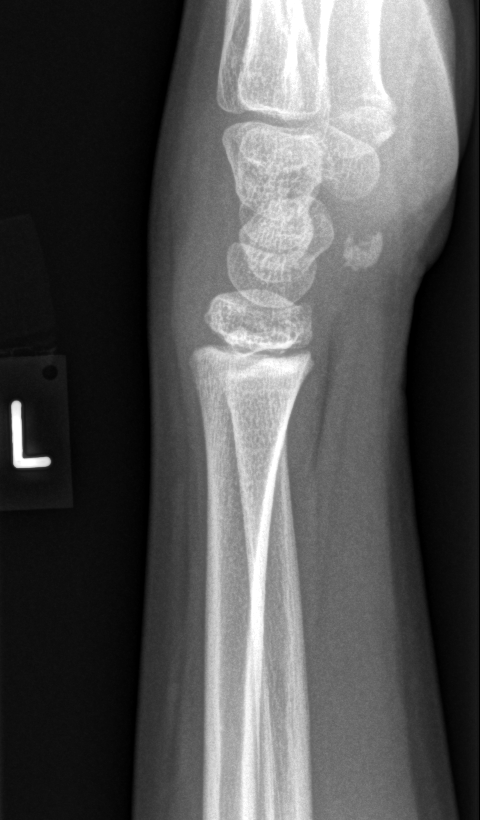 Lat projection, Lt wrist plain film, index exam, 480x820
• One soft-tissue swelling at <144,113>-<238,362>.
• No Fx annotated.